R pediatric wrist radiograph; PA/AP projection; Siemens — 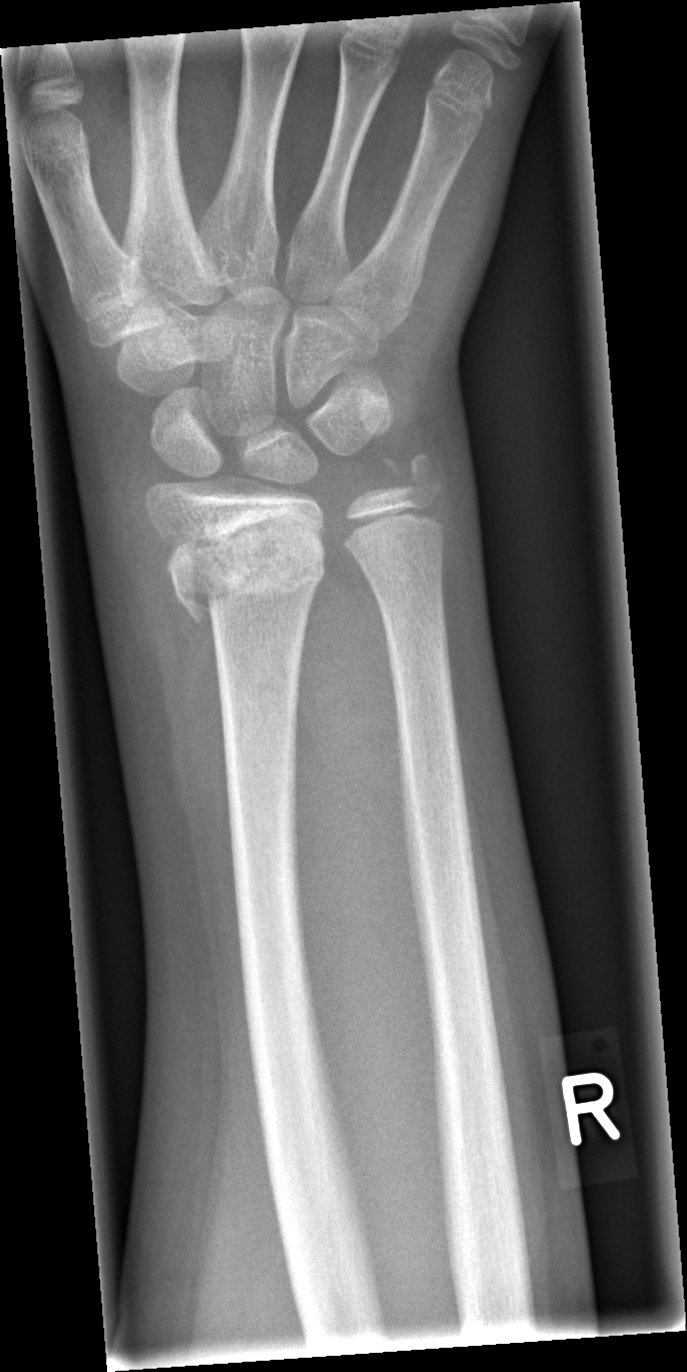 Coordinates are [x1, y1, x2, y2] in image pixels.
AO/OTA classification: 23r-E/2.1; 23u-E/7.
Bone fracture identified at [x1=162, y1=504, x2=328, y2=627], [x1=377, y1=448, x2=445, y2=515].